Frontal view · R pediatric wrist radiograph · age 13.6 y, boy · diagnosis uncertain · acquired on Siemens · 632x914:
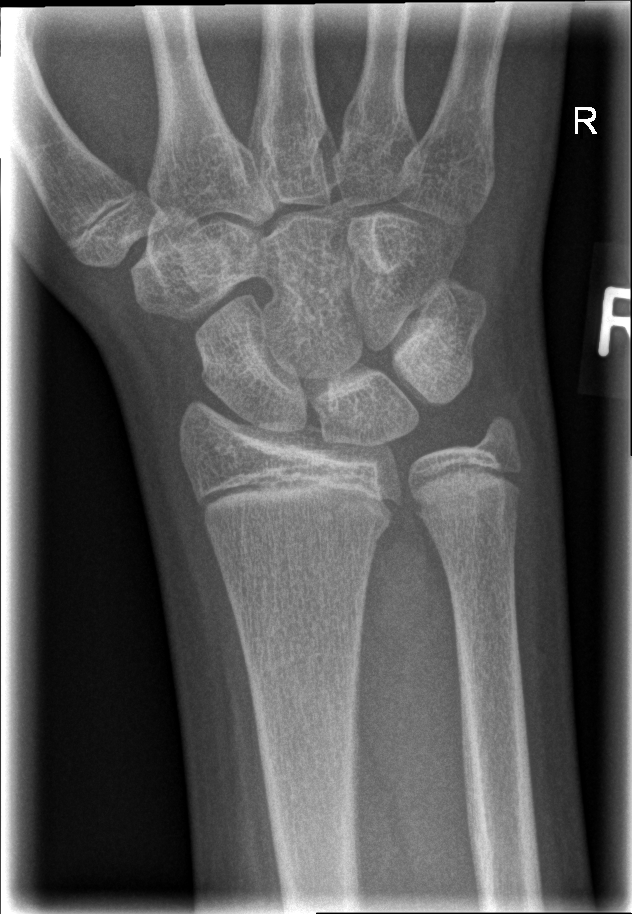
Bone fracture: none labeled